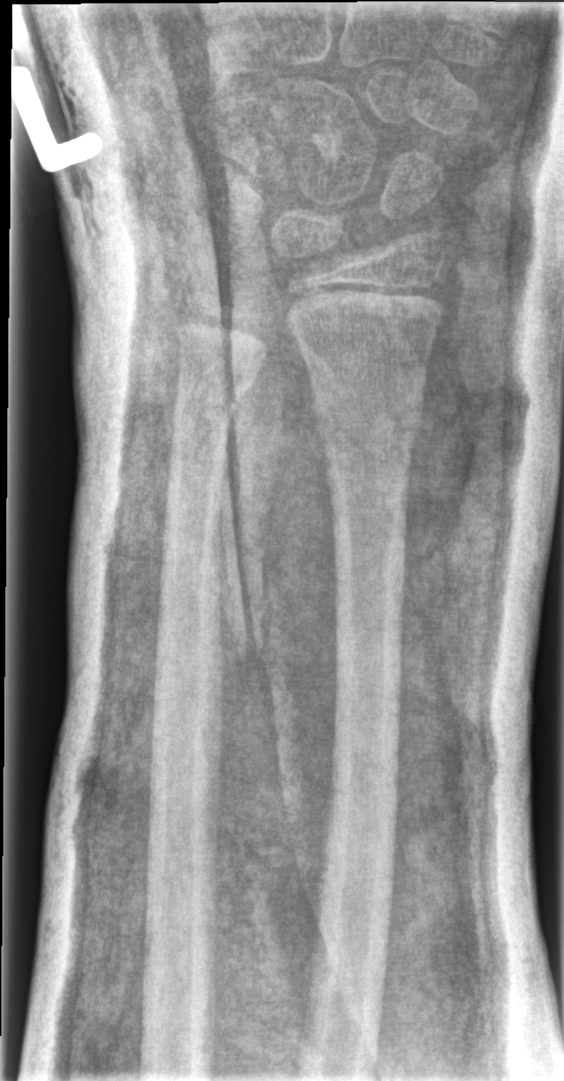 L wrist plain film | PA/AP | 10.6-year-old boy | in cast:
Pixel coordinates, top-left origin, xyxy.
Bone fracture identified at bbox(308, 385, 428, 461); bbox(170, 370, 259, 425).
Fracture classified AO/OTA 23-M/2.1.